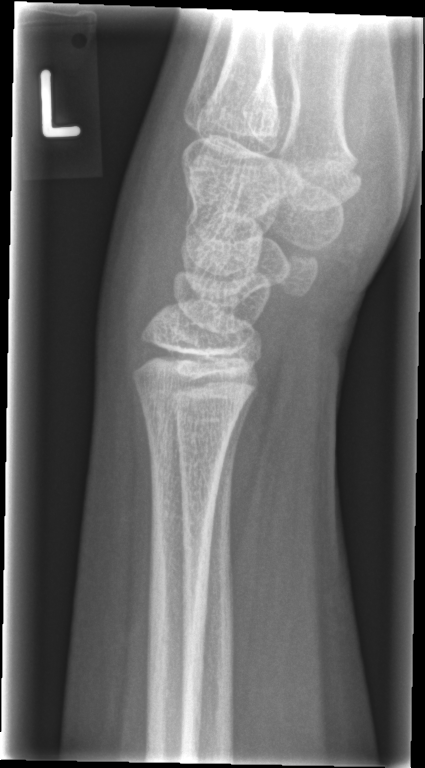

Lat view · left wrist plain film · presentation radiograph:
No fracture bounding box.